L plain radiograph of the wrist | PA projection

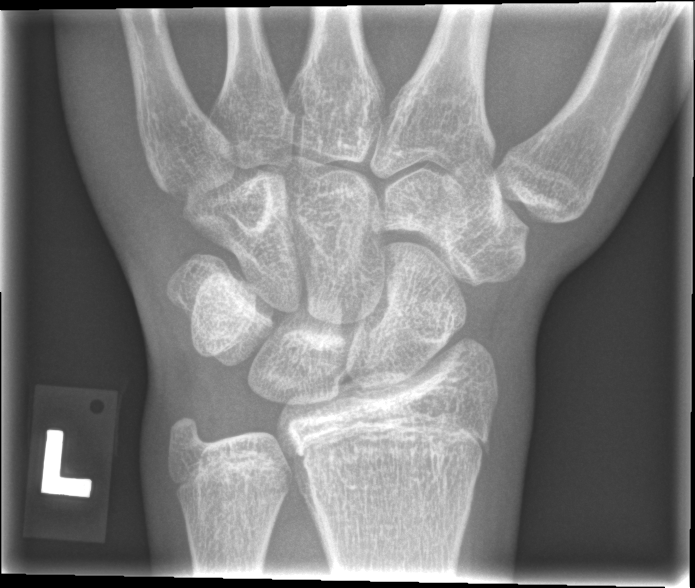 Q: Locate any fractures.
A: Fx: none